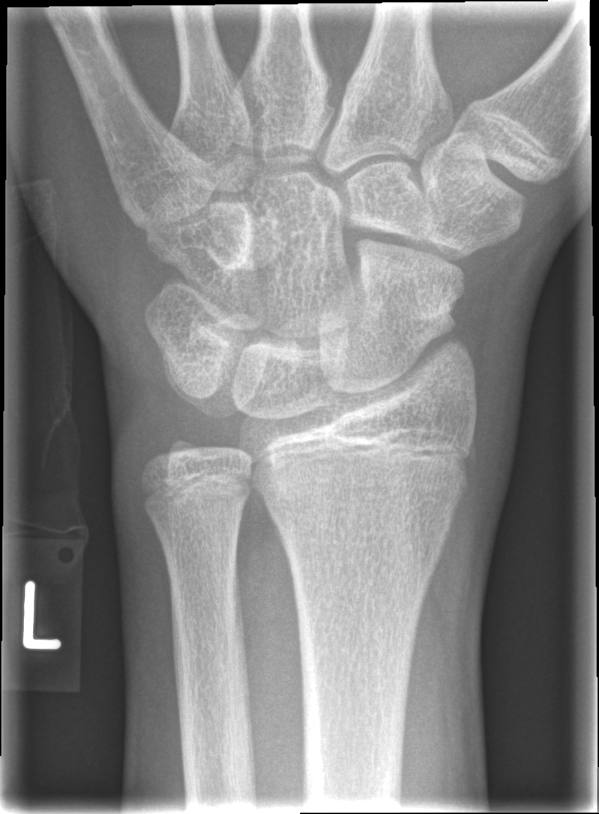 L wrist plain film, oblique view, acquired on Siemens, image width 86.3 mm.
bone fracture = none labeled